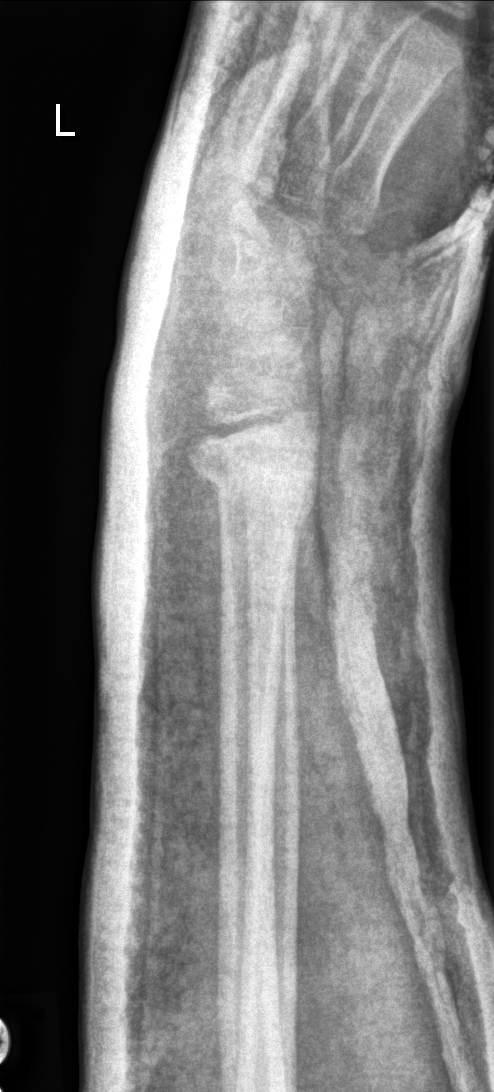 Lateral view, left wrist plain film, subsequent exam, 71.1 mm image width, image size 494x1092.
Findings: Bone fracture: (183, 424, 321, 539).